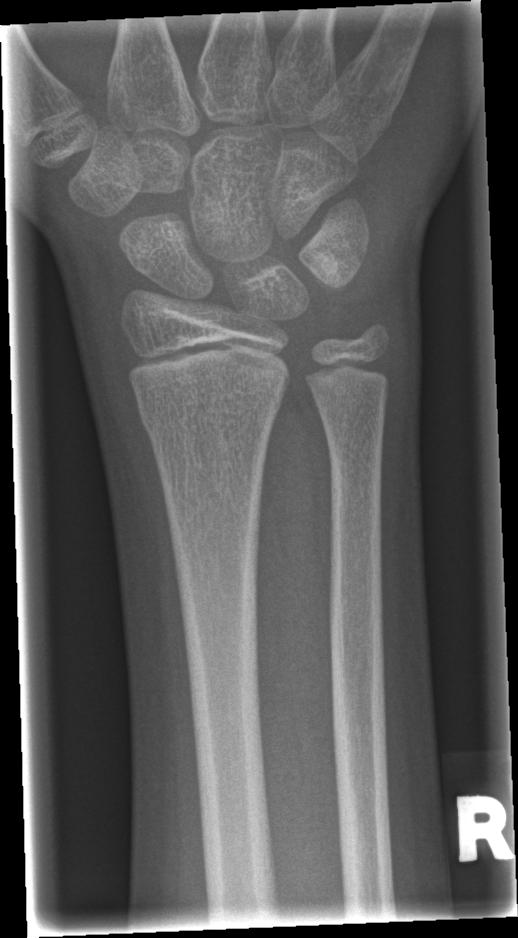
Posteroanterior projection | right pediatric wrist radiograph | 11.6y M
fracture = (136, 390, 275, 445)